Left wrist radiograph · lateral · 386 by 577 pixels 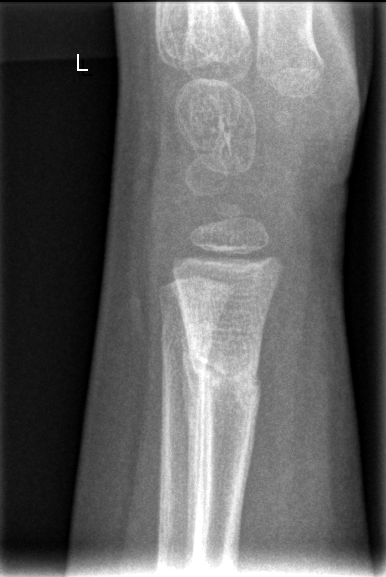
Findings: (bounding boxes in image-pixel xyxy) Fracture — [179, 342, 262, 408]. Fracture classified AO/OTA 23r-M/3.1. Periosteal thickening identified at [184, 336, 199, 563].